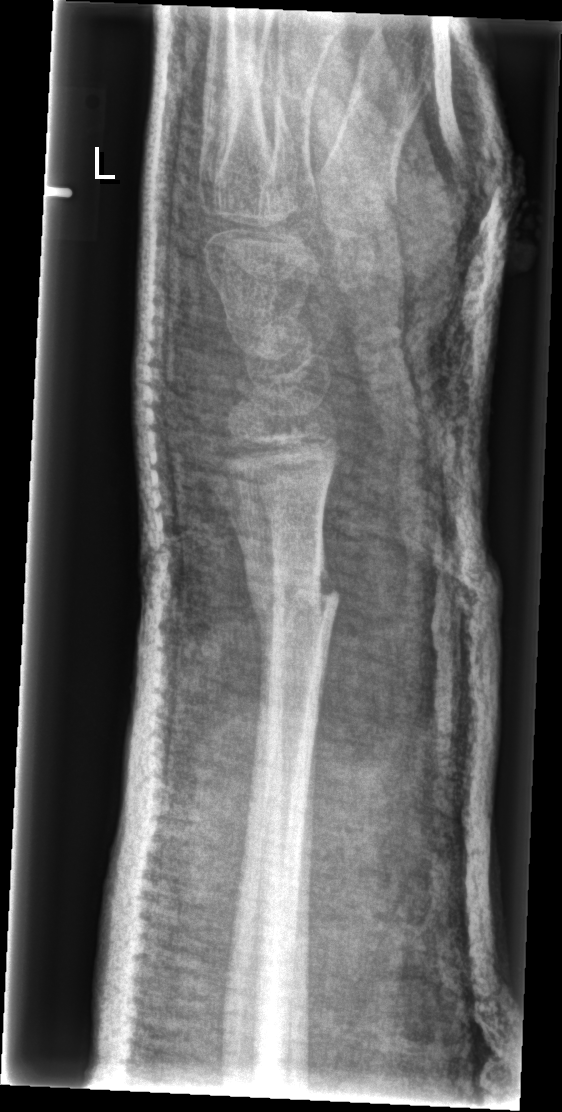

Lat, left wrist plain film, boy, 11.8 yo, follow-up, imaged through cast, image 80.9 mm wide.
Fx: bbox(243, 554, 345, 657)